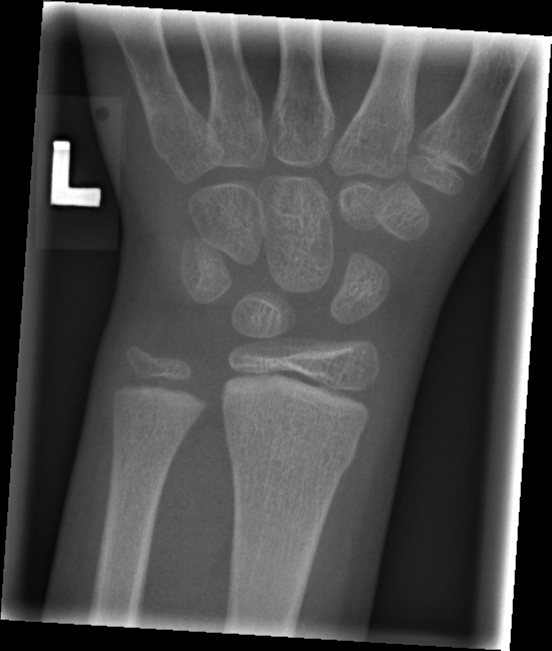
PA/AP, L wrist plain film, acquired on Siemens, 552 x 651 px
(bounding boxes in image-pixel xyxy)
Fracture: 1 @ [222, 414, 361, 479]
AO/OTA: 23r-M/2.1